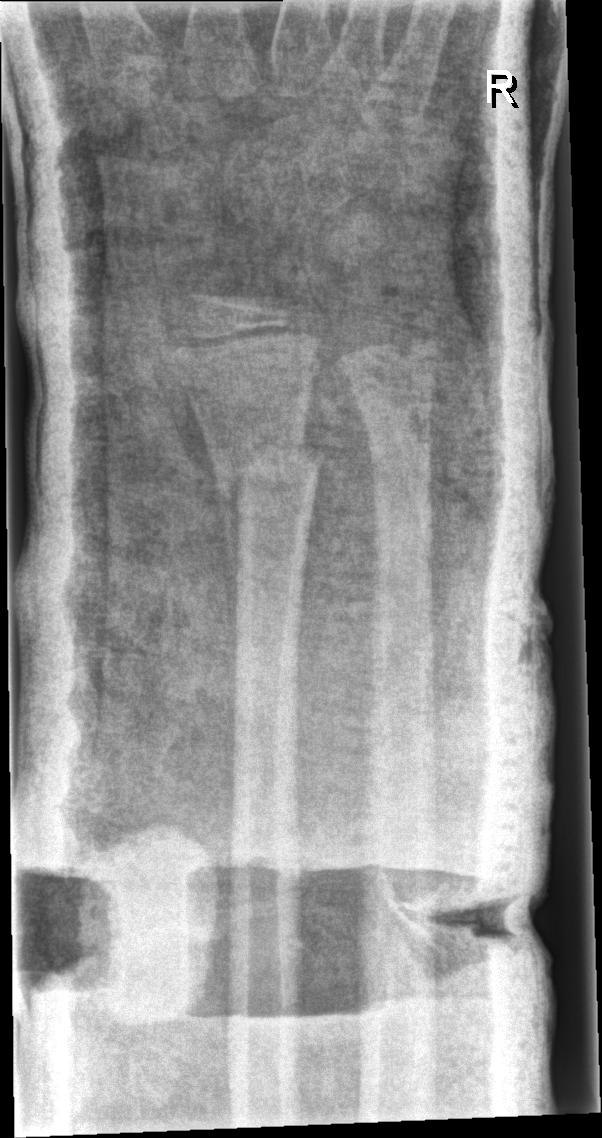 Posteroanterior view | right wrist XR | age 6.2 y, boy | acquired on Siemens
Findings: Bone fracture: (209, 430, 327, 506). AO code 23r-M/3.1; 23u-M/2.1. Periosteal thickening identified at (218, 469, 246, 646).